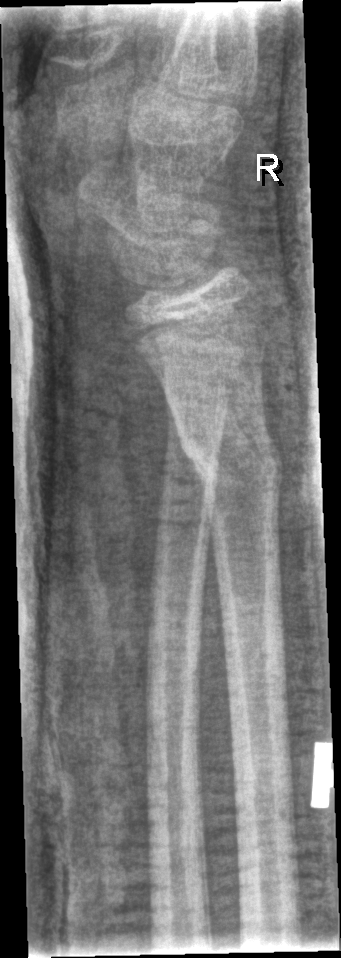
Rt wrist XR | lat view | 11.1y F | in cast | 341 x 958 px.
# bounding boxes in image-pixel xyxy
ao: 23r-M/3.1; 23u-M/2.1
fracture: 1 @ 165,410,288,522